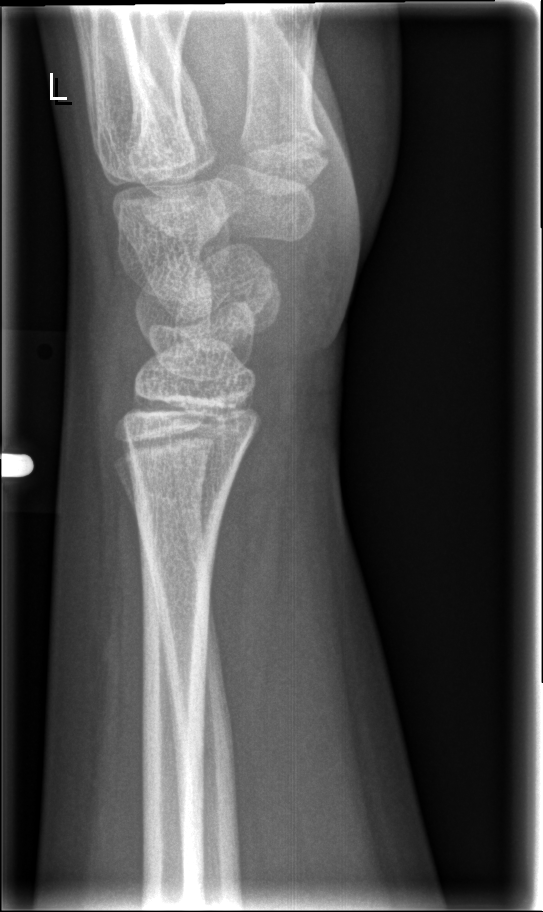

Lat projection; left wrist X-ray —
Q: Locate any fractures.
A: No fracture bounding box